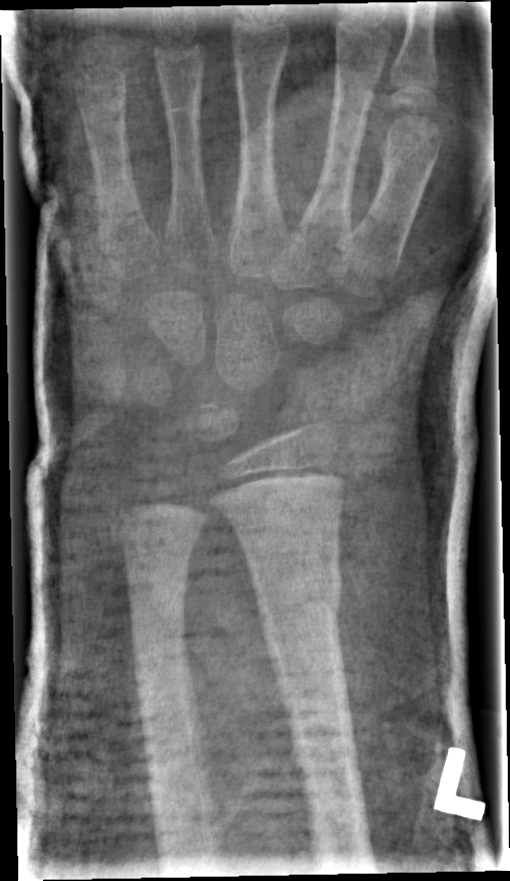
Left wrist X-ray | frontal | 5.3-year-old girl | 73.4 mm image width | 510 by 881 pixels.
fracture: 1 @ bbox(248, 557, 345, 631)
AO code: 23r-M/3.1